L wrist XR; lat view; initial study —

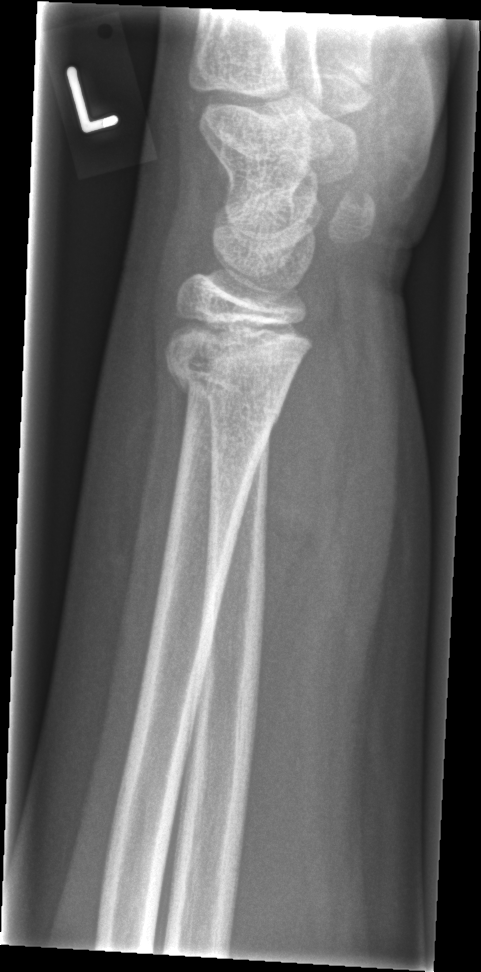
Fx identified at bbox(162, 337, 293, 447). Pronator sign identified at bbox(255, 311, 358, 683).